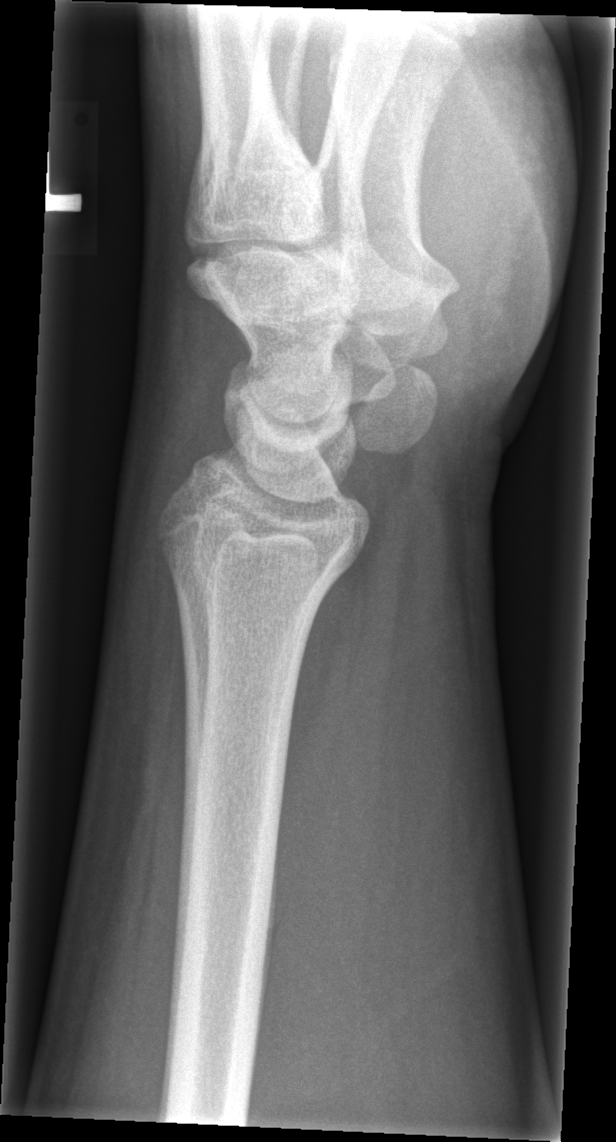
Lateral projection; L wrist X-ray; 15.5y M.
Fracture: none labeled.